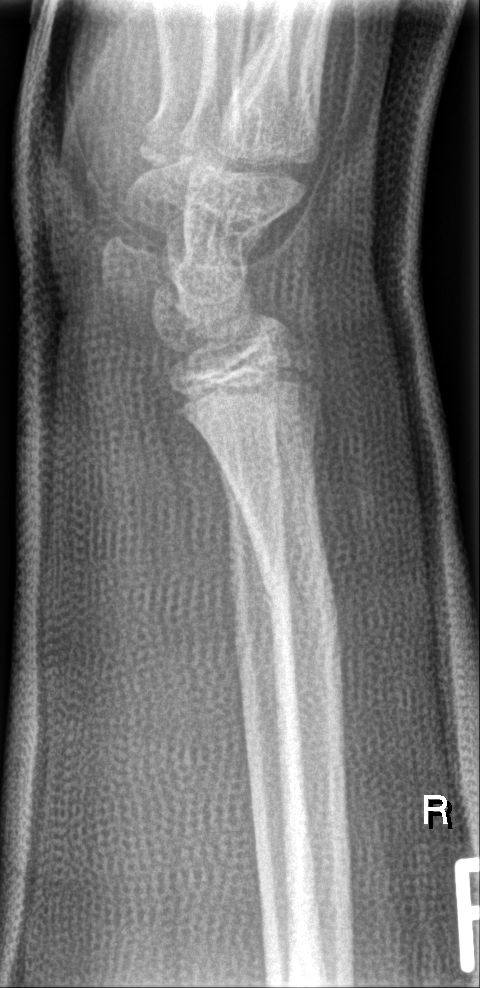
Right wrist plain film · lateral · subsequent exam · cast in situ · acquired on Siemens · image size 480x988
AO/OTA classification: 22r-D/2.1. One bone fracture at bbox(258, 554, 342, 626).